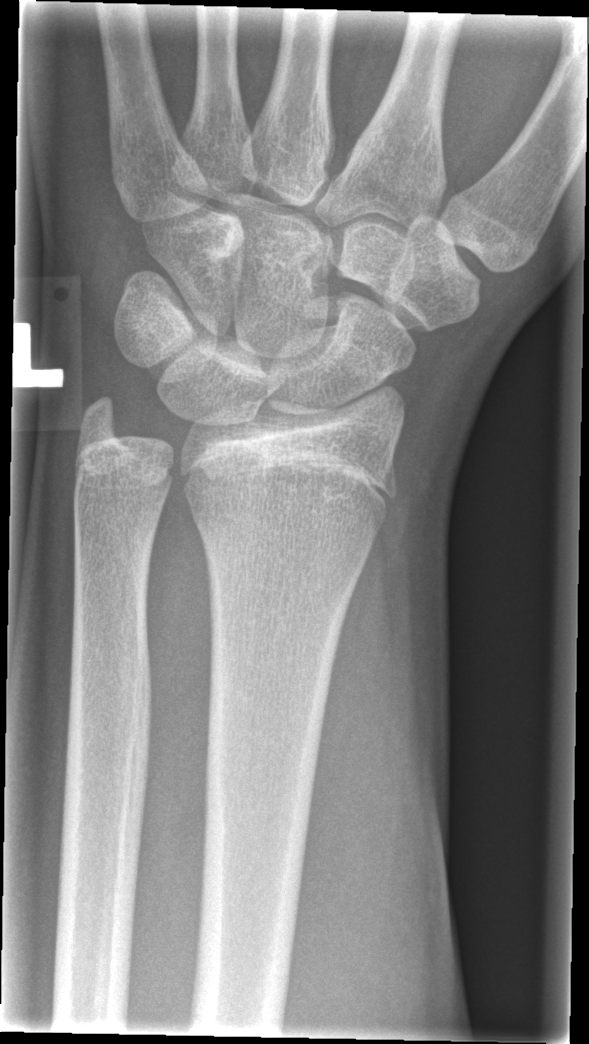

Left wrist plain film · posteroanterior projection · acquired on Siemens:
Fx = none labeled